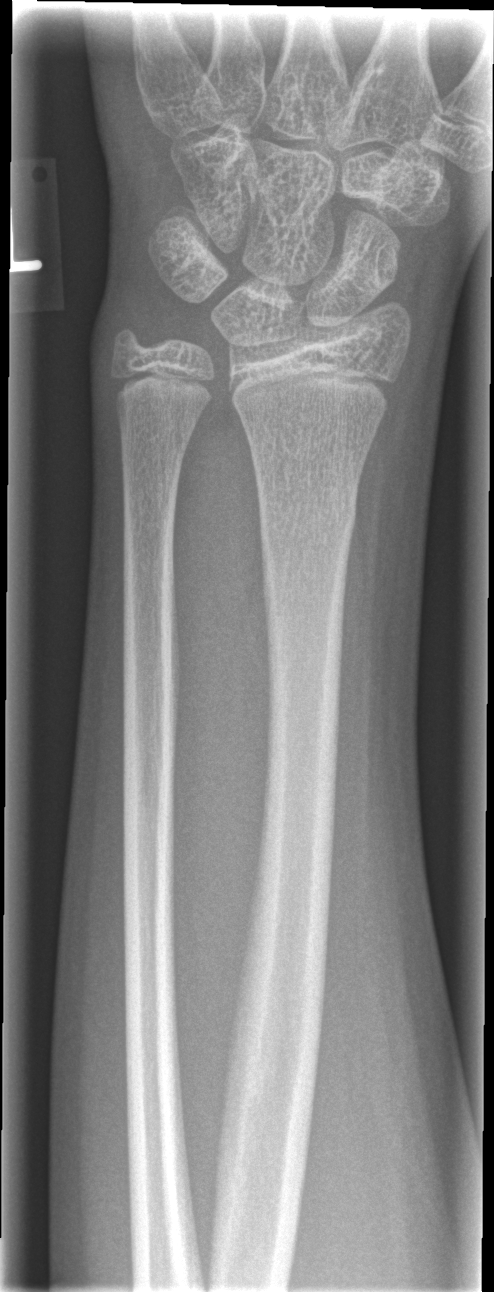
Posteroanterior view · Lt wrist plain film · index exam.
  fracture: <255,477>-<362,550>